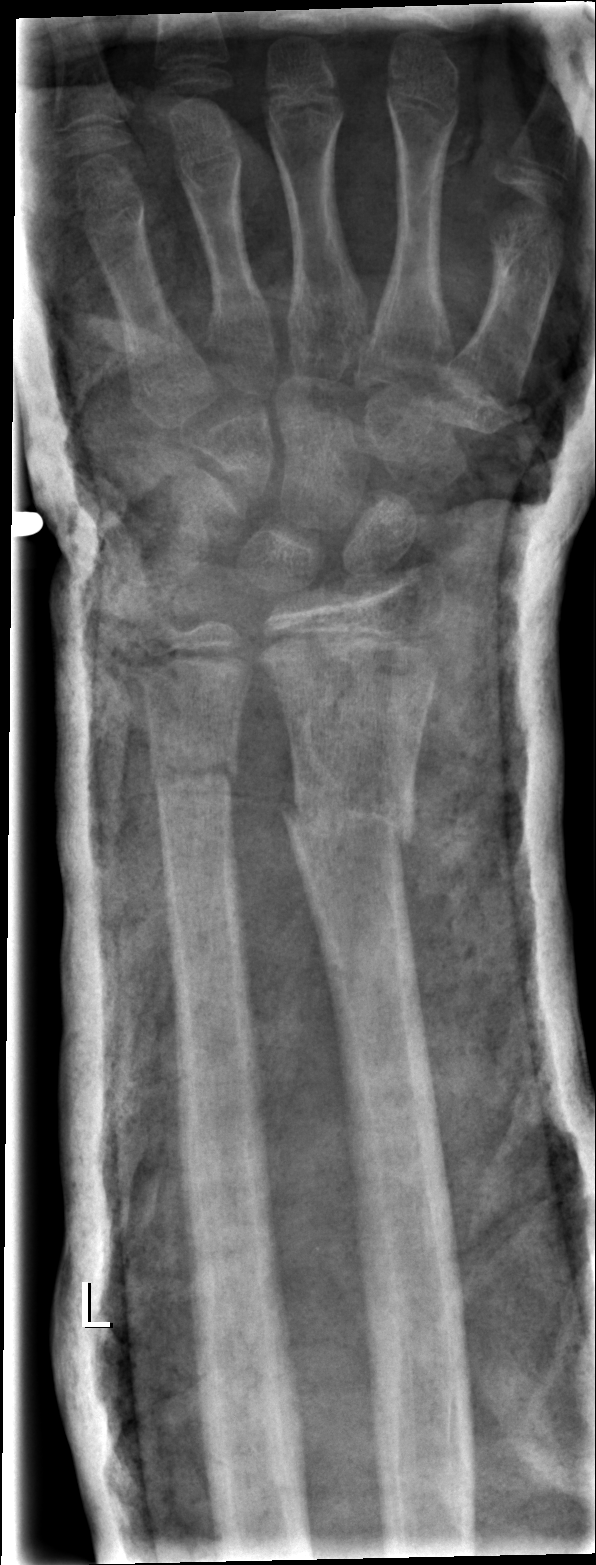
PA view · left wrist plain film · 8.8y F —
{
  "_coords": "coordinates are [x1, y1, x2, y2] in image pixels",
  "ao": "23-M/3.1",
  "fracture": "277 770 419 865; 146 737 239 802"
}